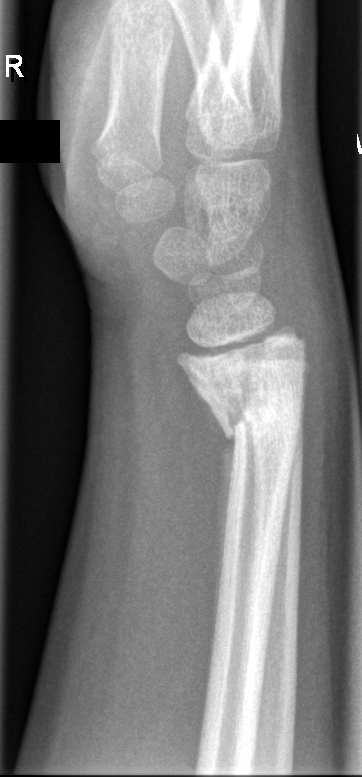

Right wrist plain radiograph of the wrist · lat · age 8.7 y, female:
FINDINGS — (boxes as x1,y1,x2,y2 (top-left / bottom-right, pixel units)) Periosteal reaction — <207,447>-<239,689>. Fracture: <173,329>-<310,454>.